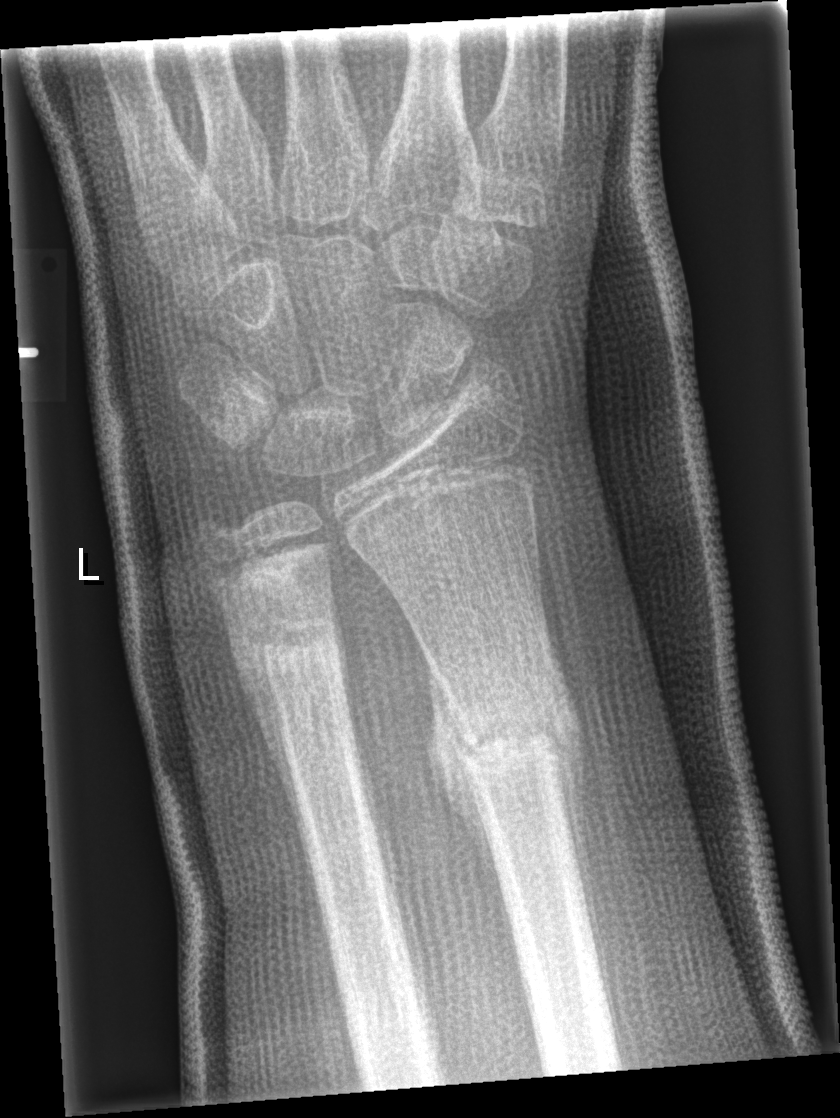 Left wrist plain radiograph of the wrist; frontal projection; boy, 11.4 yo
Findings: Periosteal new bone — (422, 642, 525, 996), (556, 718, 625, 1063), (235, 668, 316, 893), (328, 577, 362, 789). Fx — (441, 688, 586, 796), (221, 601, 346, 681).